Right wrist pediatric wrist radiograph · lat · index exam · 69.1 mm image width:

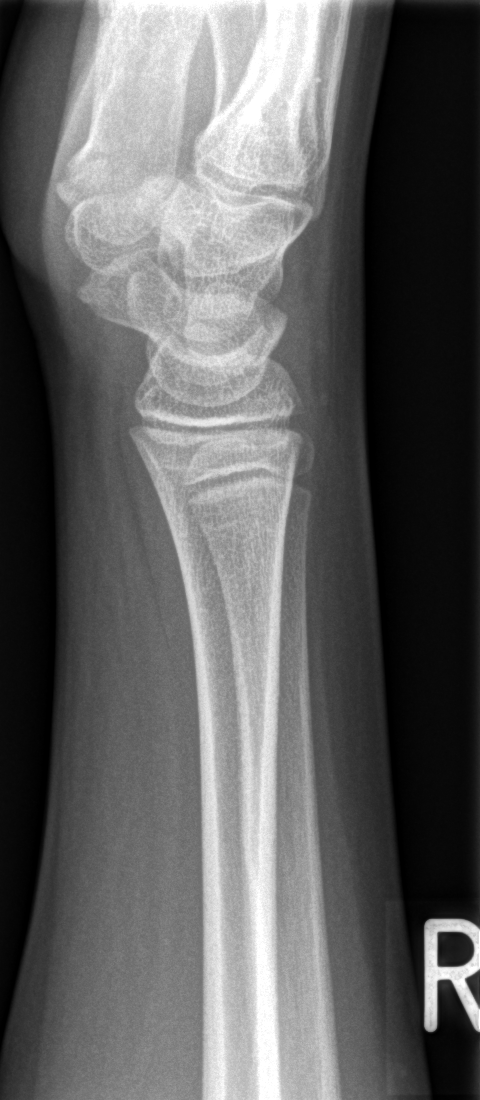 Q: Fracture present?
A: No fracture labeled